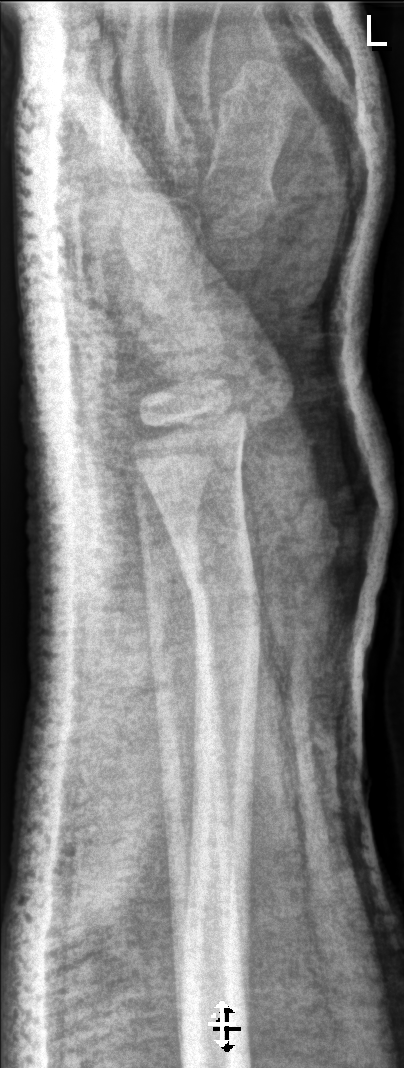
Lat view, Lt wrist XR, pediatric patient (male, age 8.9), in cast, 58.2 mm image width
Q: Any fracture seen?
A: Bone fracture — 178 561 266 636